Rt plain radiograph of the wrist · lat projection: 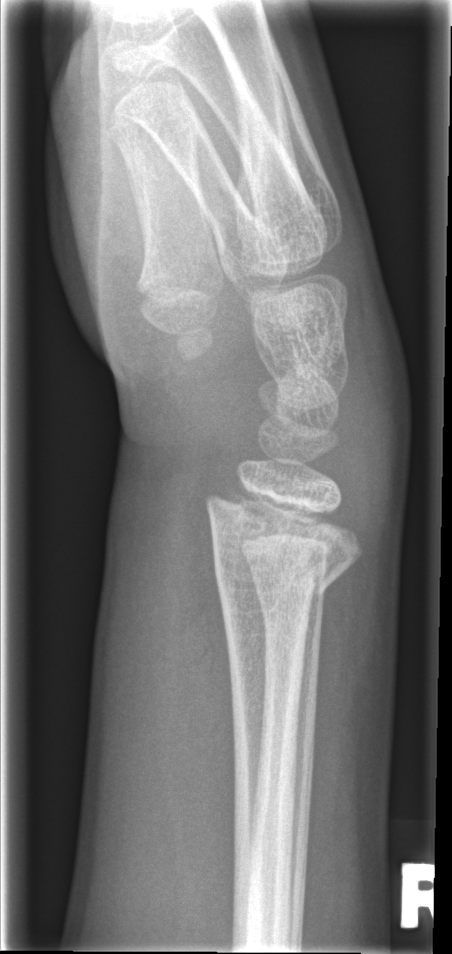
(bounding boxes in image-pixel xyxy)
Q: Is there soft-tissue abnormality?
A: One soft-tissue finding at [x1=335, y1=302, x2=411, y2=535]
Q: AO code?
A: Fracture classified AO/OTA 23r-E/2.1
Q: Any fracture seen?
A: One fracture at [x1=199, y1=488, x2=368, y2=604]